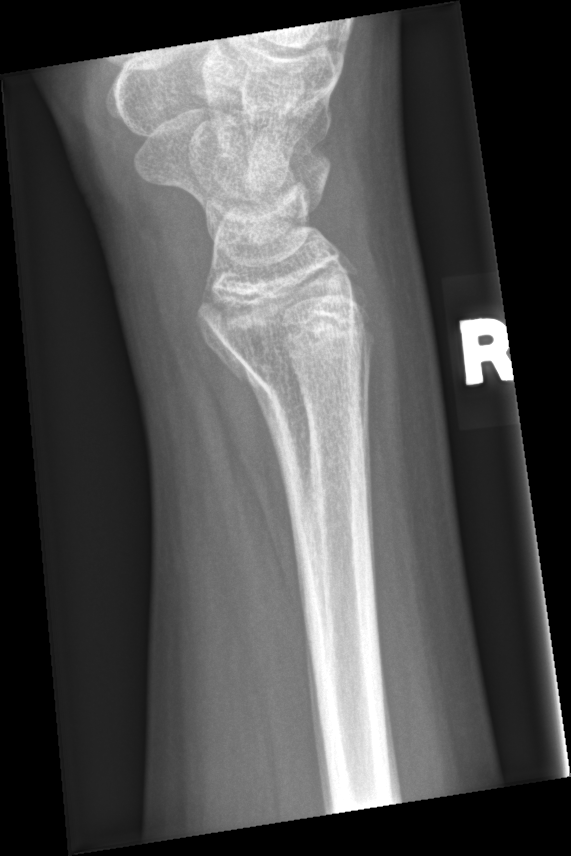
Rt plain radiograph of the wrist; lat; image width 82.2 mm:
Fx — bbox(219, 312, 365, 405).